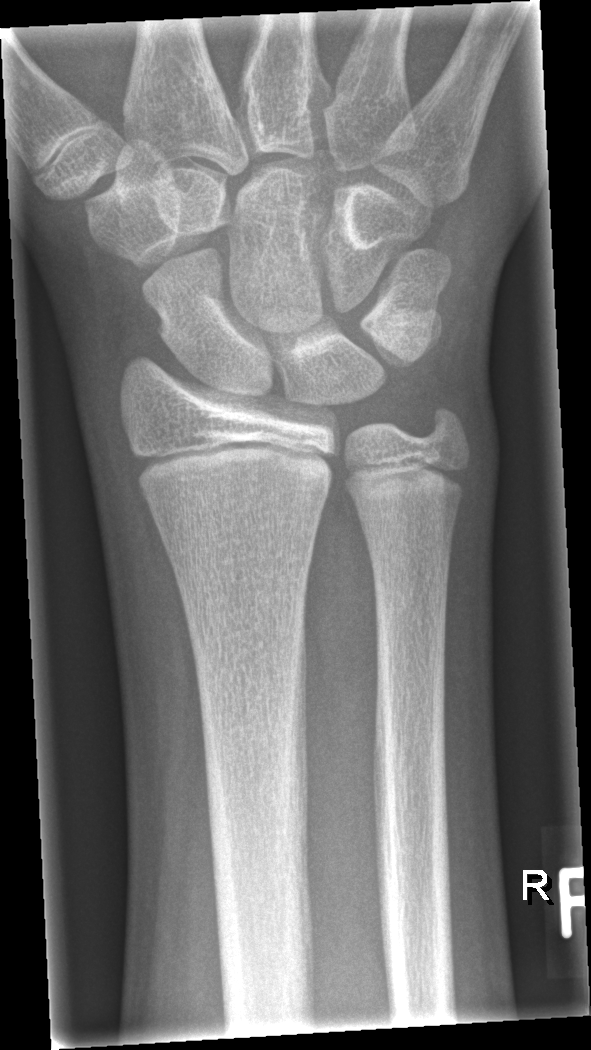

Rt wrist X-ray · posteroanterior · detector: Siemens:
Fracture: none labeled.